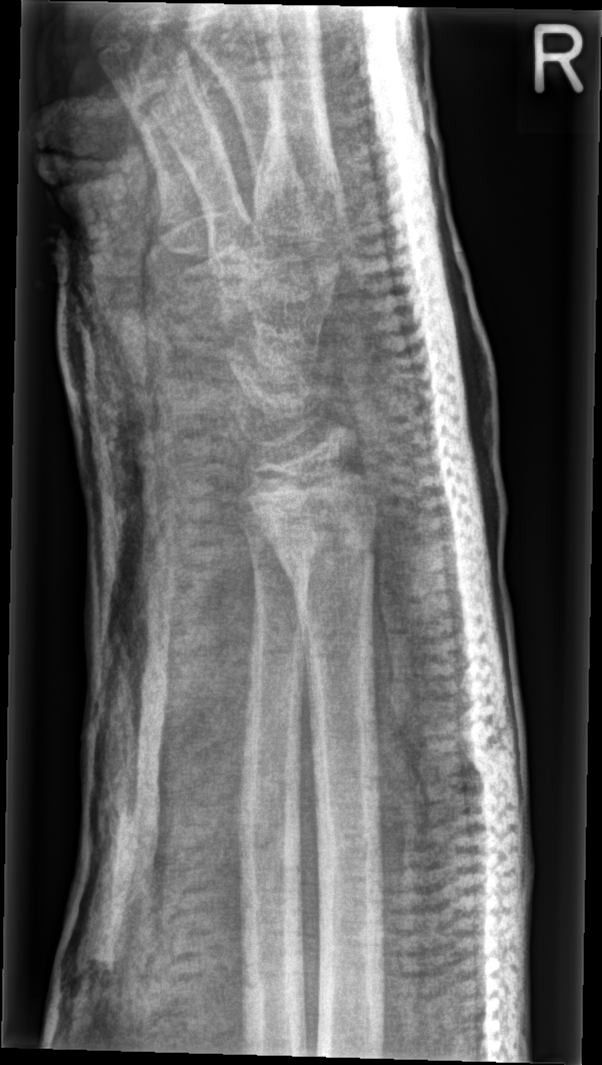

R wrist X-ray, lateral view, 9.8-year-old girl, cast present, Siemens —
Bone fracture: 1 @ bbox(261, 490, 381, 595)
AO/OTA: 23r-M/3.1; 23u-E/7